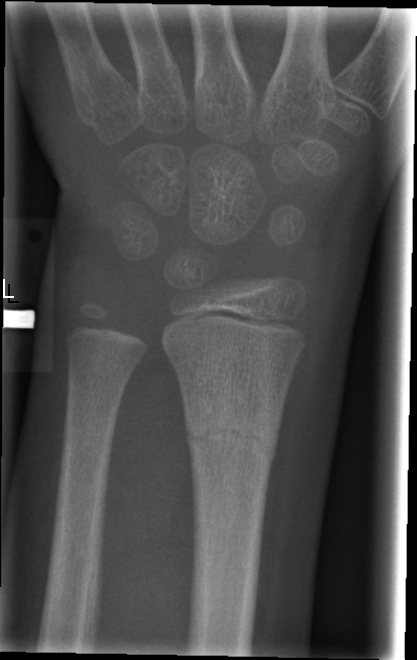

Left wrist plain film · frontal view —
- Osteopenia.
- Fx — (183, 403, 282, 468).
- AO/OTA classification: 23r-M/3.1.